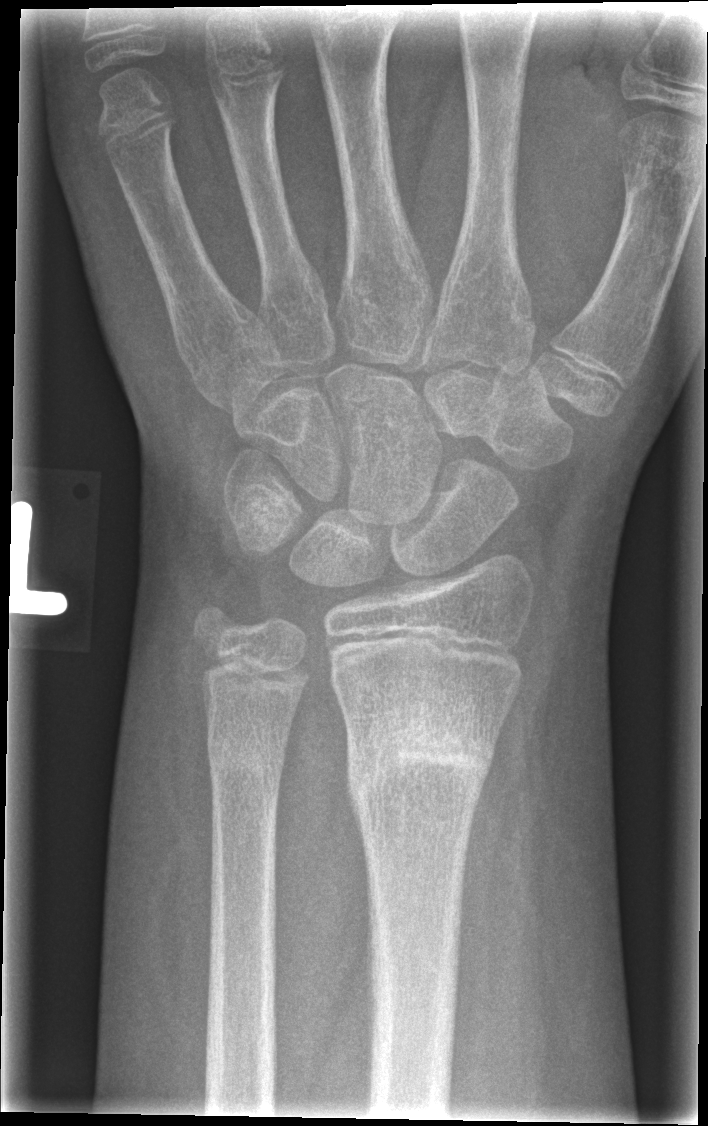

Posteroanterior view · left wrist plain radiograph of the wrist.
{
  "_coords": "boxes as x1,y1,x2,y2 (top-left / bottom-right, pixel units)",
  "fracture": "339,695,502,804\n  203,731,291,790",
  "osteopenia": "present"
}